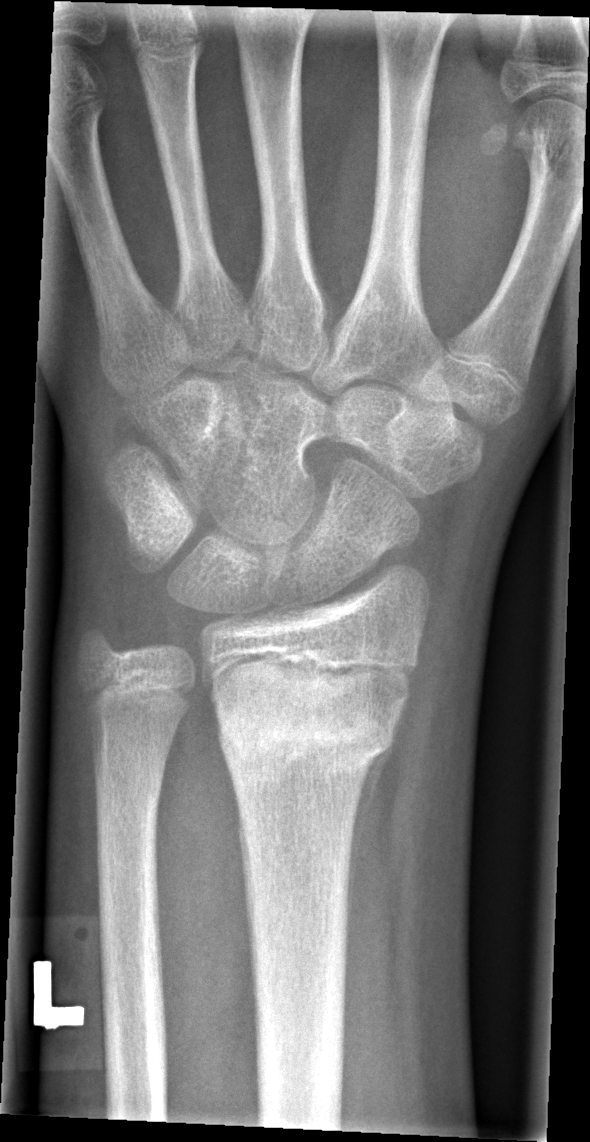
Lt wrist XR · AP · image 85.0 mm wide:
- Osteopenic.
- Fracture classified AO/OTA 23r-M/3.1; 23u-M/2.1.
- One periosteal thickening at (left=350, top=751, right=386, bottom=889).
- Two fractures at (left=213, top=673, right=412, bottom=784) (left=84, top=744, right=171, bottom=802).